PA/AP projection, left wrist radiograph, age 8.7 y, girl, cast present:
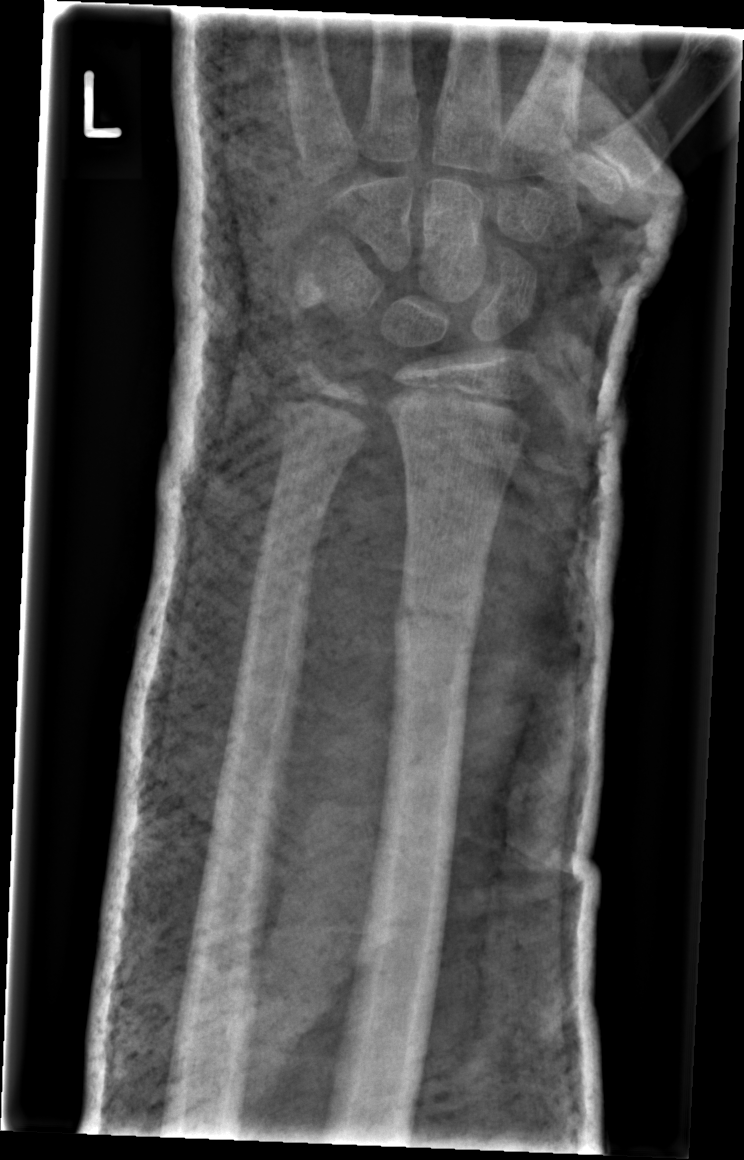 (boxes as x1,y1,x2,y2 (top-left / bottom-right, pixel units))
Q: What is the AO/OTA classification?
A: Fracture classified AO/OTA 22r-D/2.1
Q: Fracture present?
A: Fracture: bbox(389, 589, 484, 644)